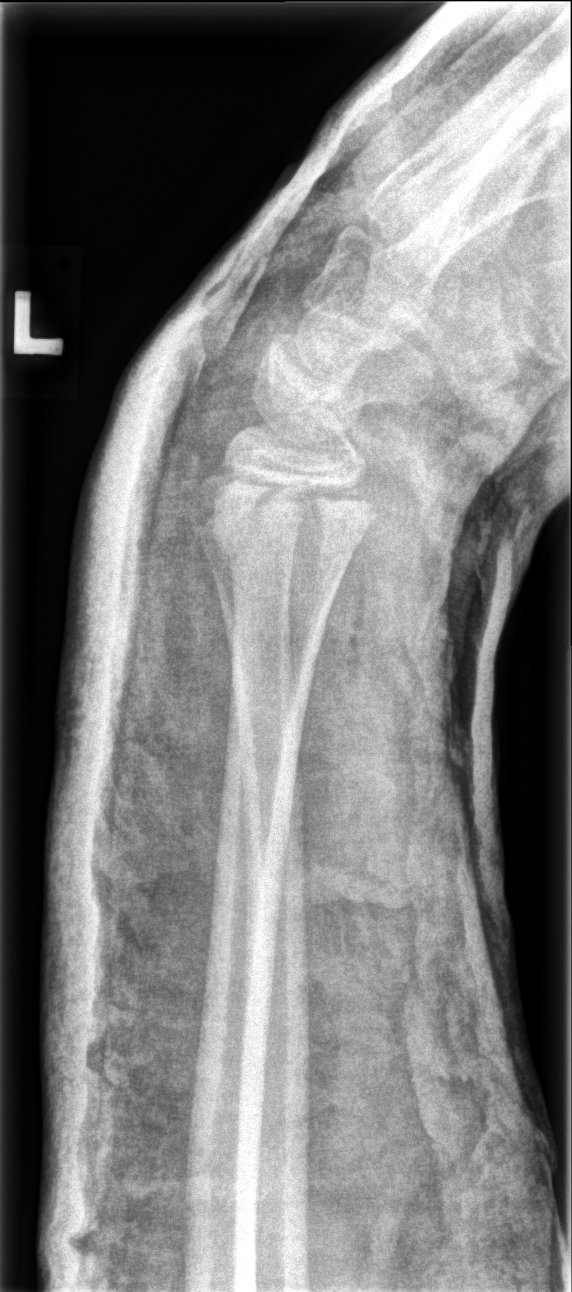

Left wrist XR; lateral; follow-up.
* Fracture classified AO/OTA 23r-E/2.1; 23u-E/7.
* Fracture — [191, 459, 380, 563].